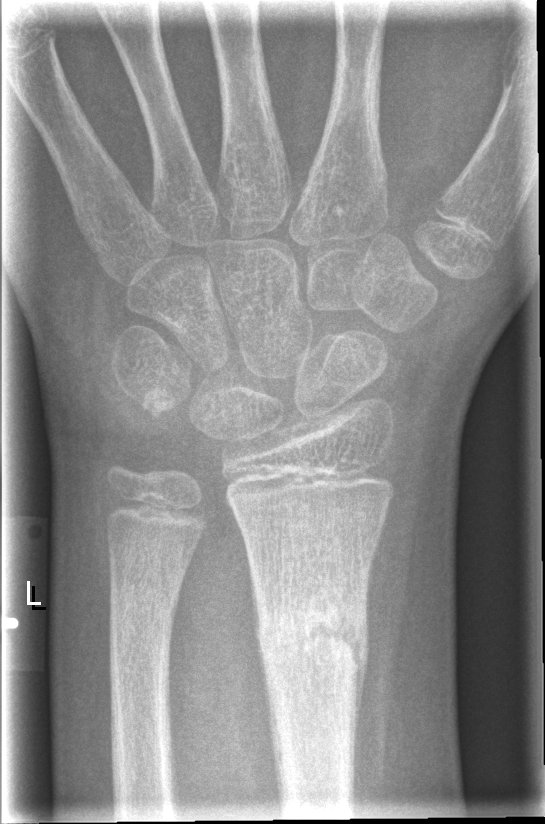

Lt pediatric wrist radiograph; frontal projection; age 10.9 y, male; 78.5 mm image width —
FINDINGS: (pixel coordinates, top-left origin, xyxy) Osteopenia. AO/OTA classification: 23r-M/3.1; 23u-M/2.1. Two fractures at (250, 591, 375, 687), (105, 583, 181, 649).